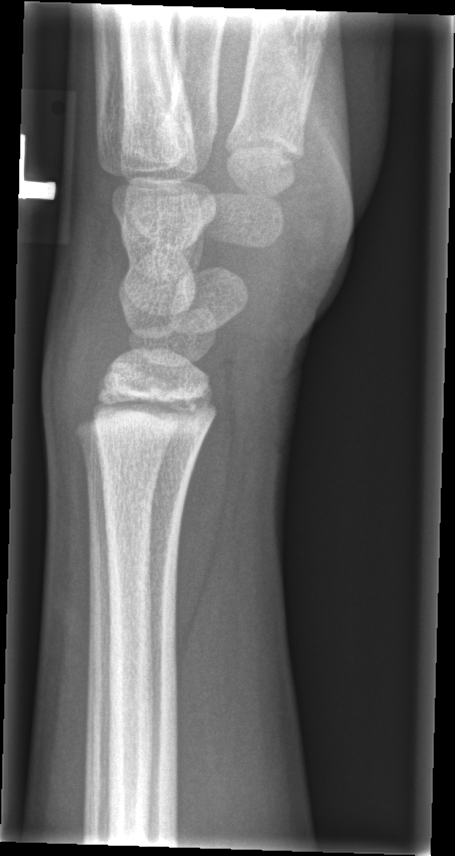 Left pediatric wrist radiograph, lateral projection, age 8.6 y, girl, index exam, Siemens, 65.5 mm image width.
Q: Fracture present?
A: No fracture annotation